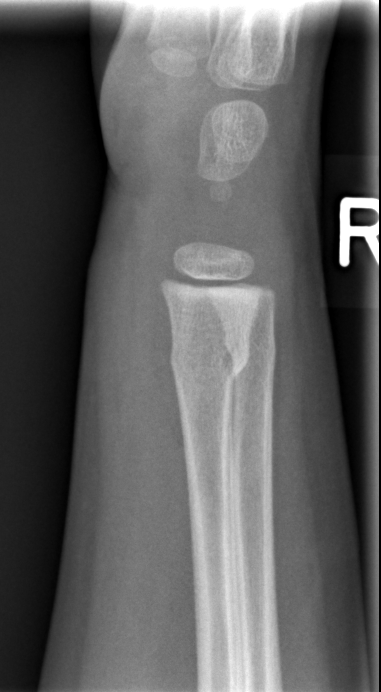
Right plain radiograph of the wrist; lat projection —
FINDINGS — Bone fracture: bbox(166, 332, 252, 388); bbox(221, 329, 279, 366).